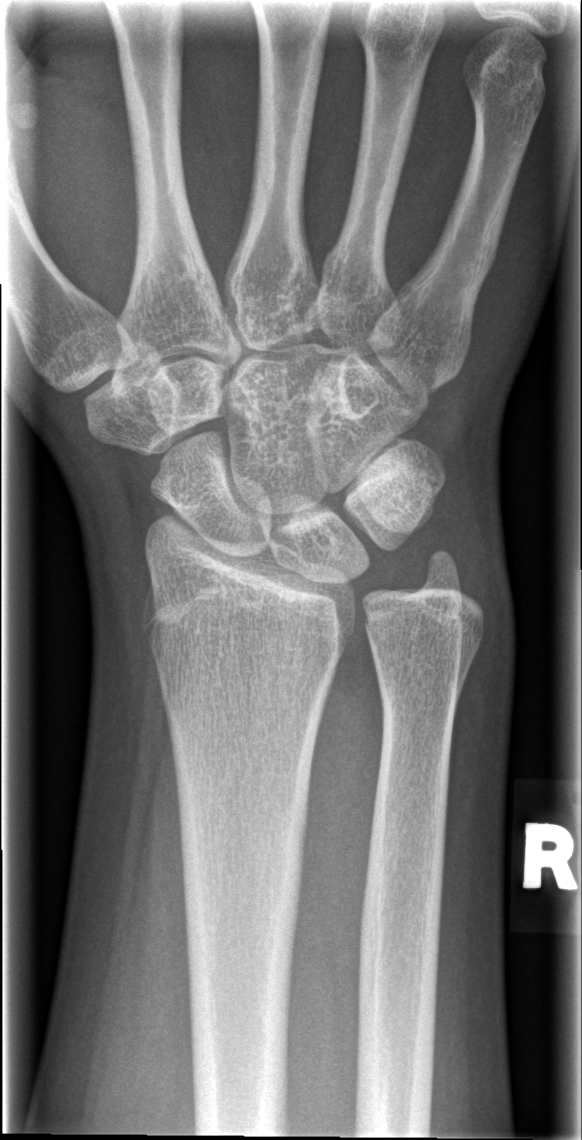

Right wrist plain film, frontal projection.
fracture: none labeled